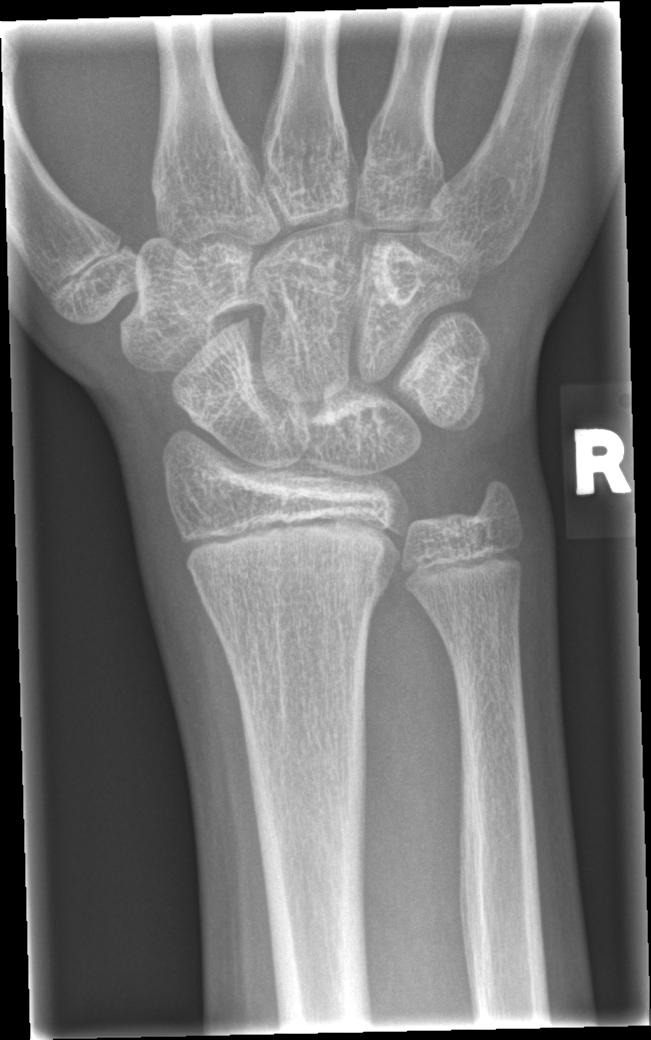

R wrist radiograph; AP projection; 14.8-year-old male; detector: Siemens —
Findings: Fx present but not clearly seen in this view.